Lateral view · left wrist X-ray · follow-up · cast in situ · image width 92.4 mm · image size 642x1282 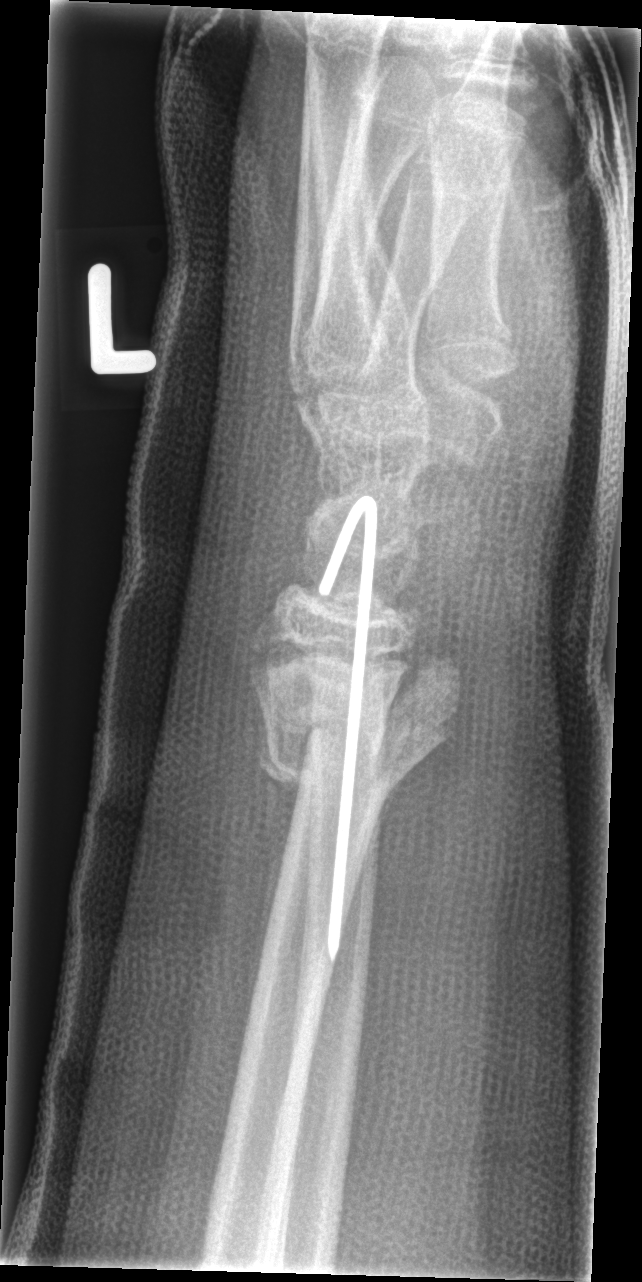
- Coordinates are [x1, y1, x2, y2] in image pixels.
- One periosteal thickening at <235,770>-<302,1082>.
- Bone fracture: <243,636>-<467,803>.
- One metallic implant at <311,489>-<382,963>.